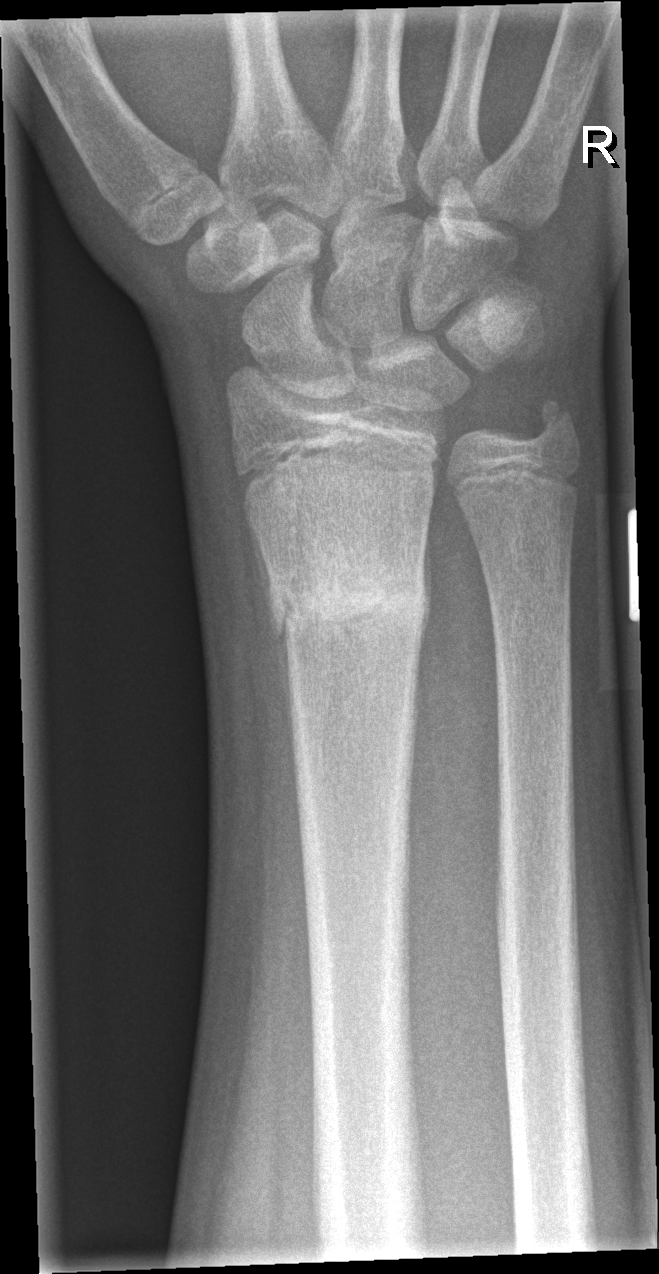

Frontal, R wrist plain film, male, 14.5 yo
Decreased bone density (osteopenia). Fx — [263, 553, 432, 645] [522, 391, 585, 457]. Two periosteal reaction at [251, 521, 294, 768]; [417, 529, 433, 669].